PA projection · left wrist XR.
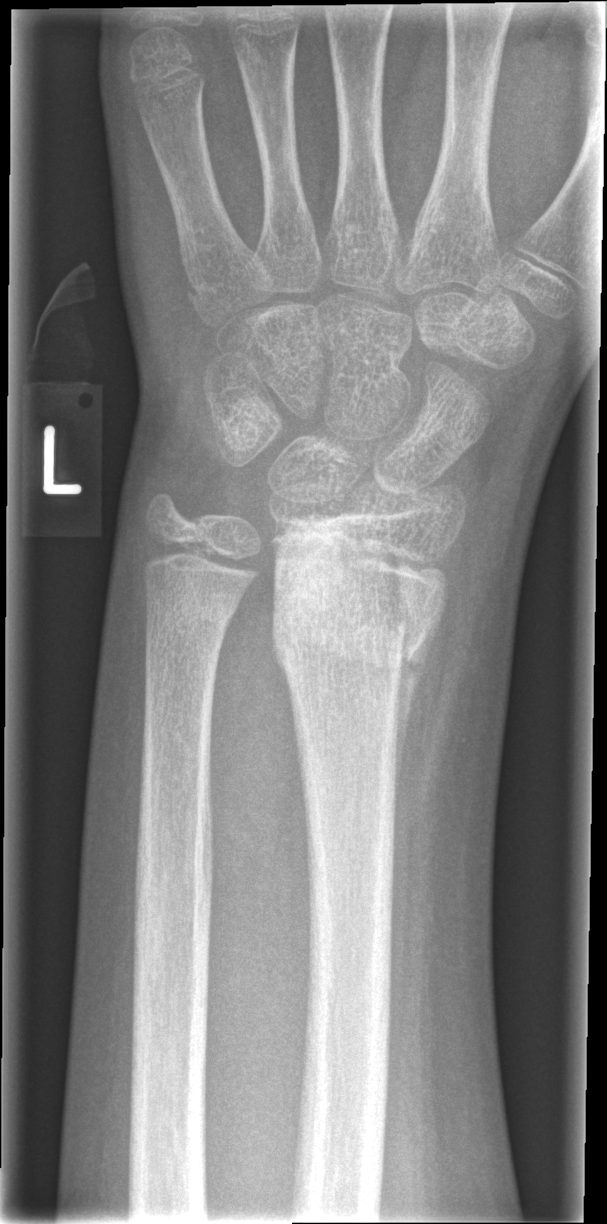
Findings: Decreased bone density (osteopenia). Periosteal reaction: 389 616 441 816. Fx — 268 527 452 683 | 140 585 244 641.